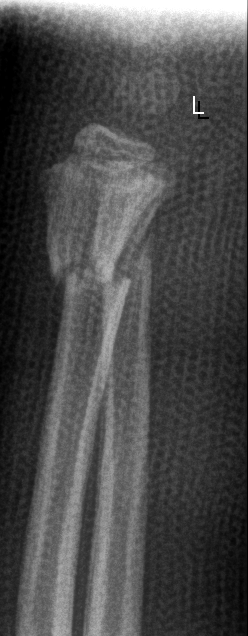

L plain radiograph of the wrist · lateral projection · male, 7 yo · cast in situ
* Fracture classified AO/OTA 23-M/3.1.
* Fracture identified at <42,252>-<136,299>.